Lateral view; left wrist X-ray; age 14.4 y, boy; follow-up; 482 by 1282 pixels:
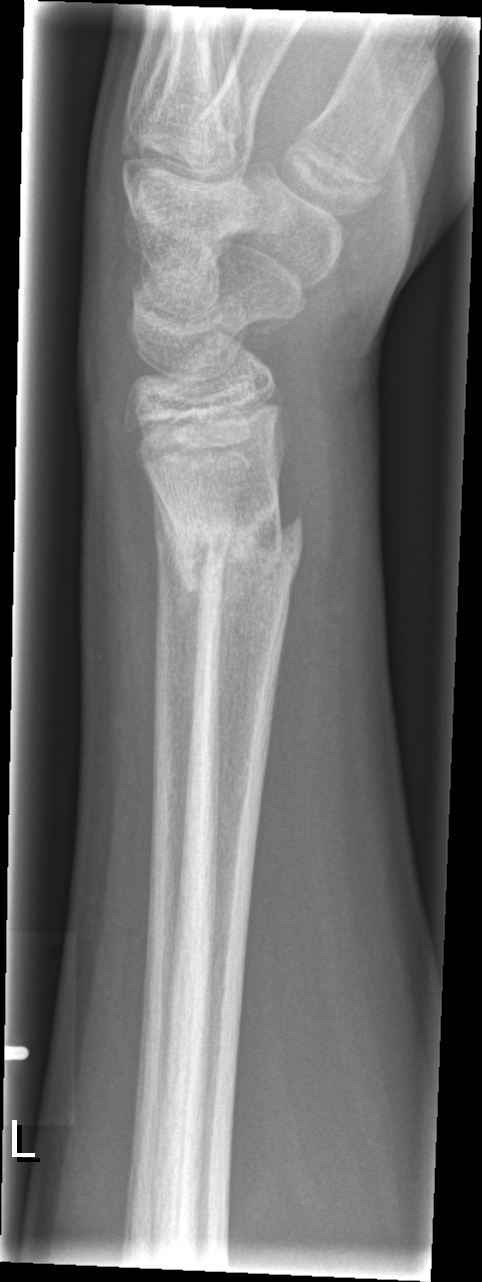

Fx — 168,491,309,615. Fracture classified AO/OTA 23r-M/3.1; 23u-M/2.1; 23u-E/7. Osteopenia.